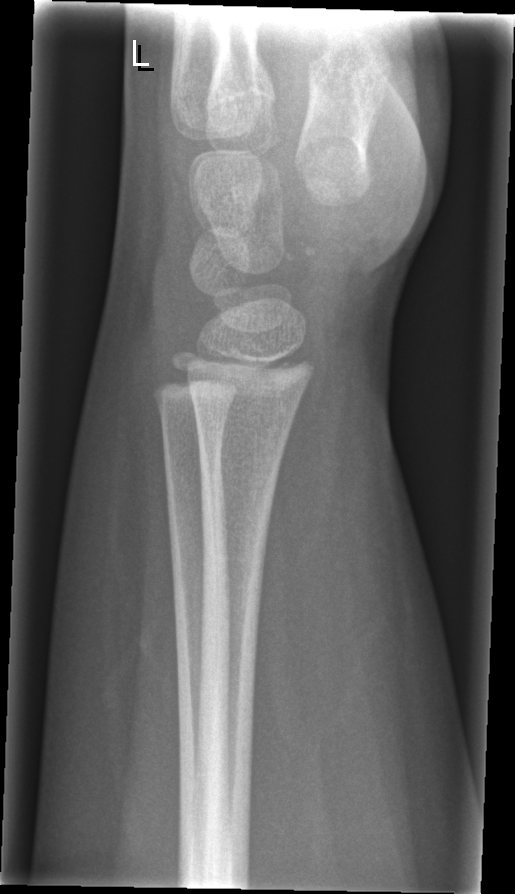 Left wrist XR | lateral projection | boy, 8.1 yo | presentation radiograph.
fracture: none labeled